Lt wrist XR | lat | female, 7.7 yo — 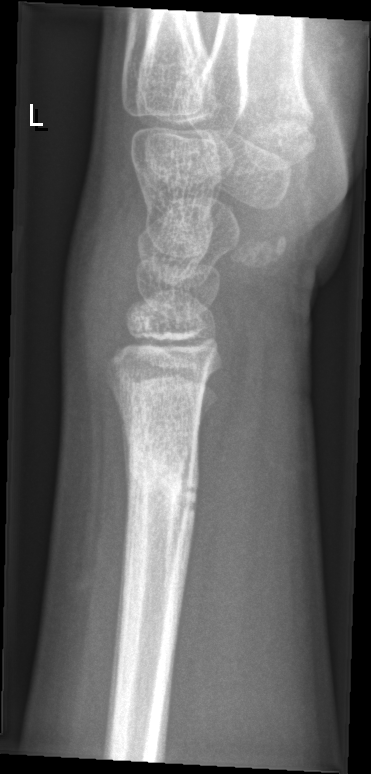
FINDINGS: Fracture identified at [x1=121, y1=435, x2=205, y2=530]. Soft-tissue finding: [x1=65, y1=196, x2=143, y2=380].